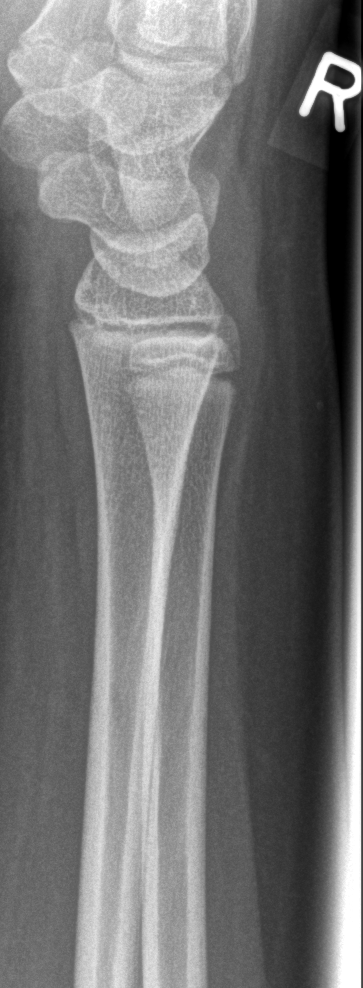 Lat; Rt wrist X-ray; pediatric patient (male, age 12.7)
fracture: none labeled